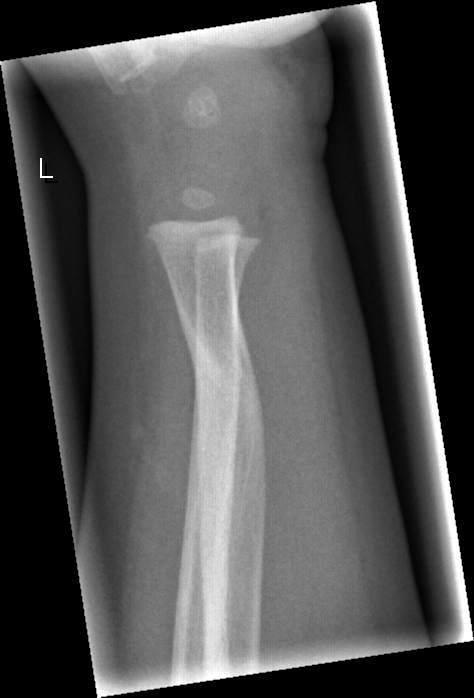

Lt wrist X-ray · lateral · age 1.6 y, boy · detector: Siemens · image 68.3 mm wide:
(boxes as x1,y1,x2,y2 (top-left / bottom-right, pixel units))
Q: Any fracture seen?
A: One Fx at [x1=179, y1=317, x2=273, y2=487]